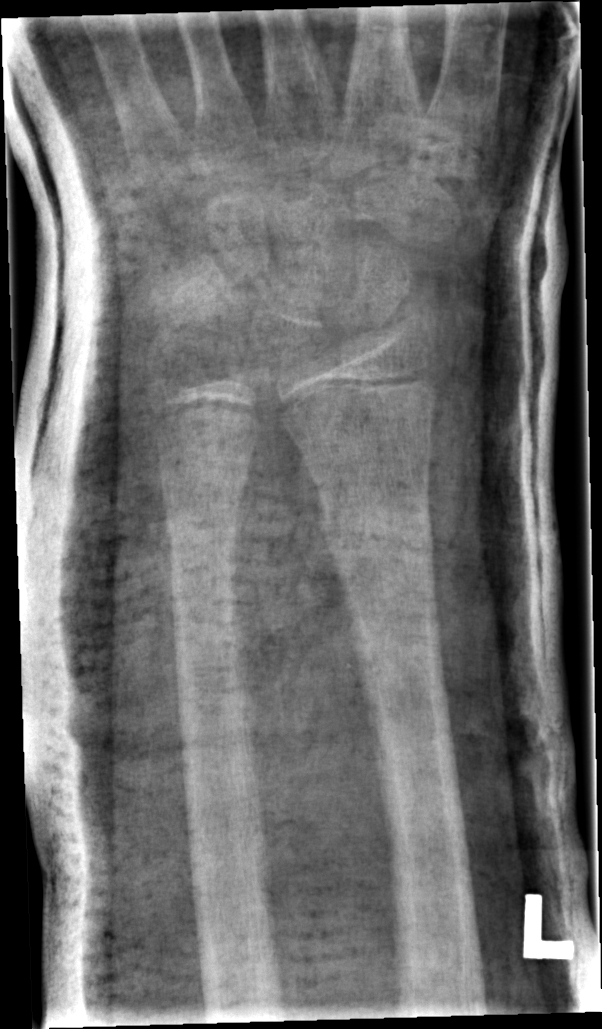
Left wrist X-ray, PA, subsequent exam, 602x1029:
(boxes as x1,y1,x2,y2 (top-left / bottom-right, pixel units))
Fx = 2 @ 315 492 438 573
  162 505 243 554
AO code = 23-M/2.1